Right wrist X-ray, frontal view, follow-up, cast in situ, Siemens 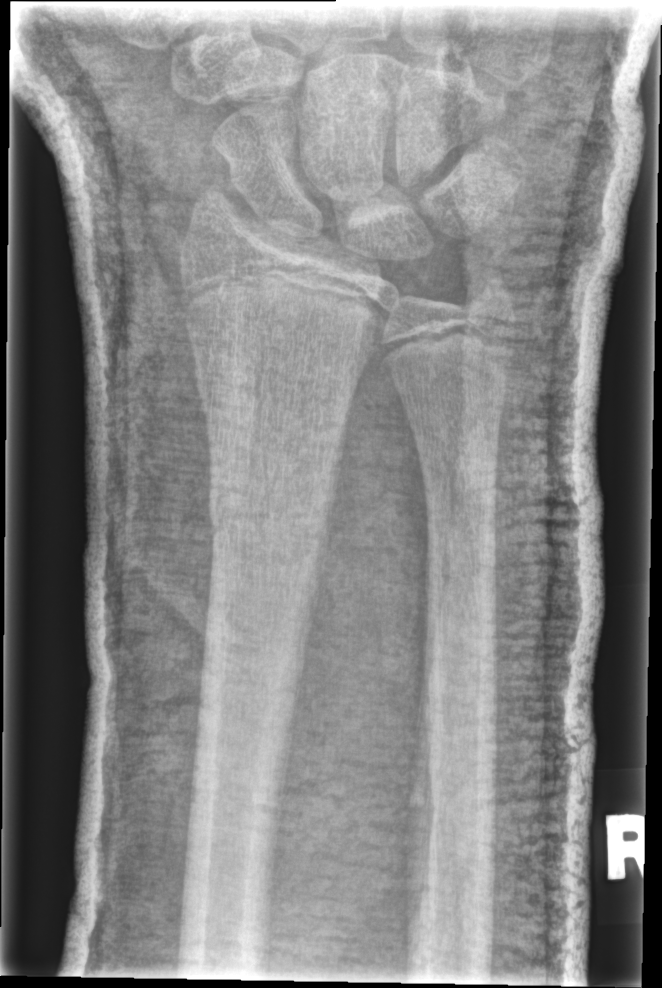 {"_coords": "boxes as x1,y1,x2,y2 (top-left / bottom-right, pixel units)", "ao": "23r-M/3.1; 23u-E/7", "fracture": "1 @ 202 448 337 558"}